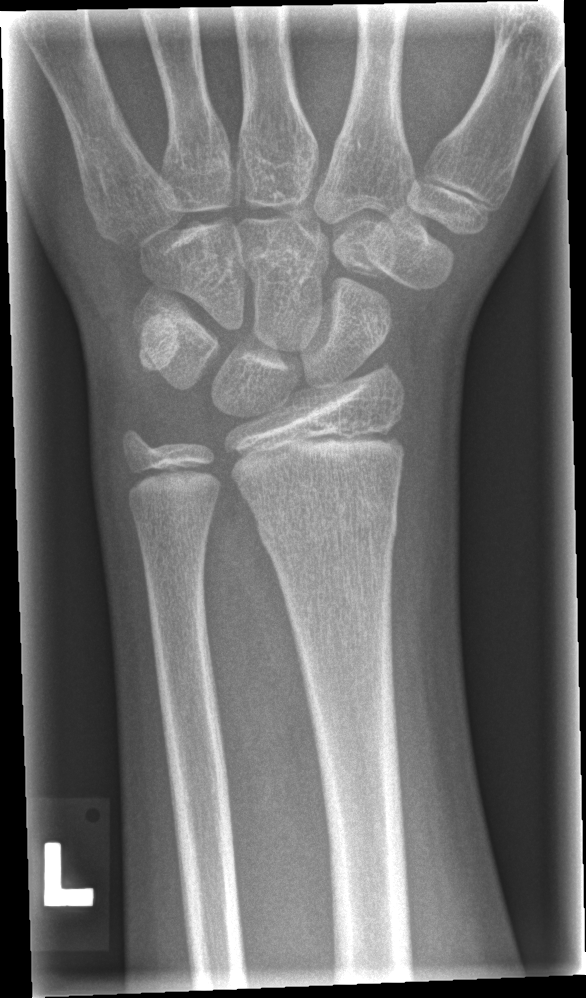
Lt pediatric wrist radiograph, PA projection.
Fx = 1 @ bbox(254, 487, 401, 559)
AO/OTA = 23r-M/2.1